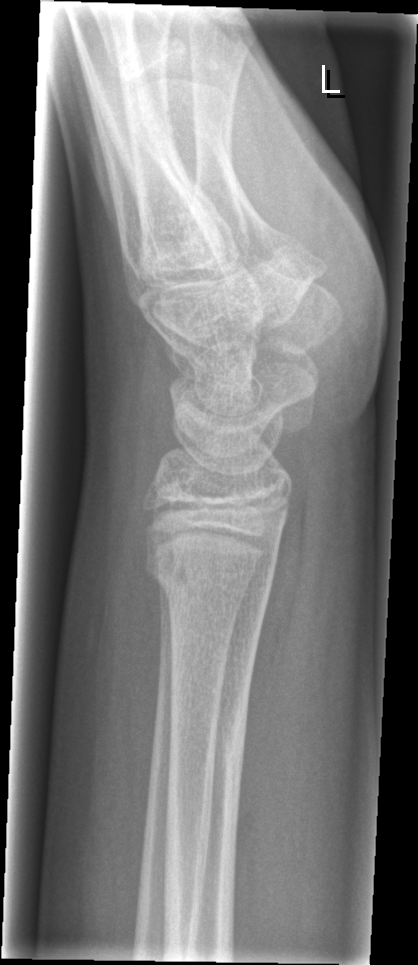 Lateral projection; left wrist XR; 10.7-year-old female; presentation radiograph; Siemens —
FINDINGS: Fx — 144 548 281 607.